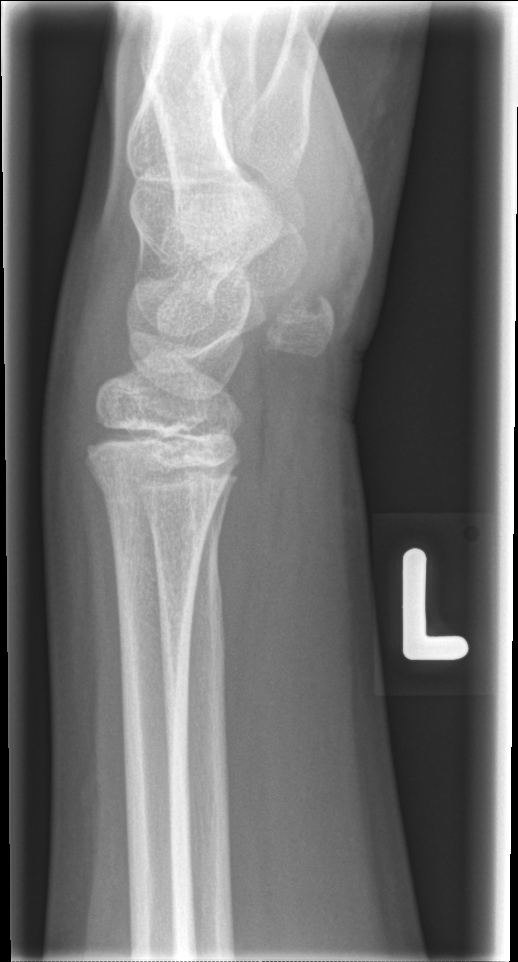

Lat, left wrist XR.
Q: Fracture present?
A: Bone fracture — (left=82, top=450, right=227, bottom=524)